Left wrist plain film, lat view, index exam, 379x968. 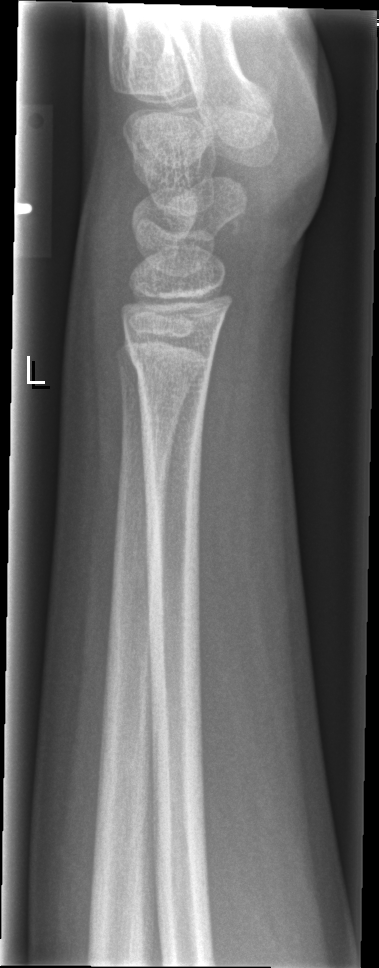

Q: Fracture present?
A: Fx identified at 123 335 216 386